PA/AP view · left wrist plain film 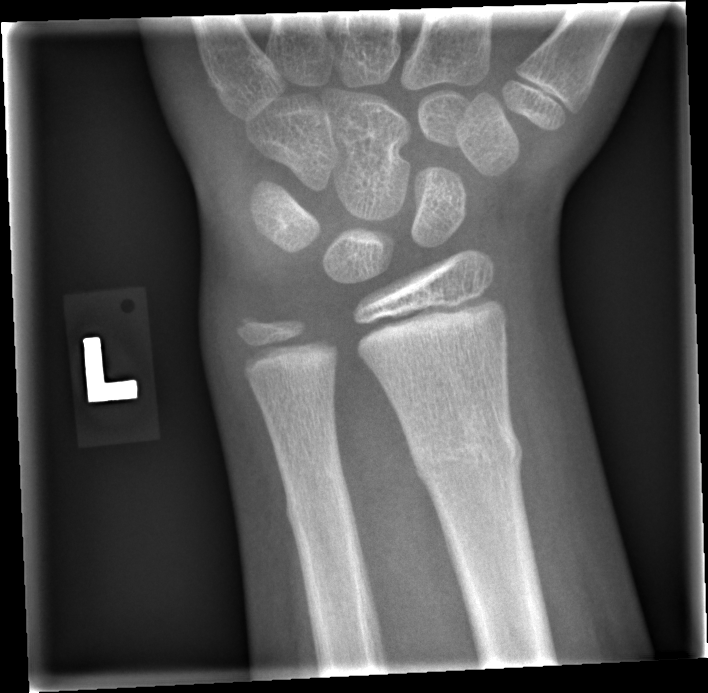
* Three bone fractures at <410,407>-<526,494> <282,481>-<357,537> <226,304>-<272,354>.
* AO/OTA classification: 23-M/2.1; 23u-E/7.